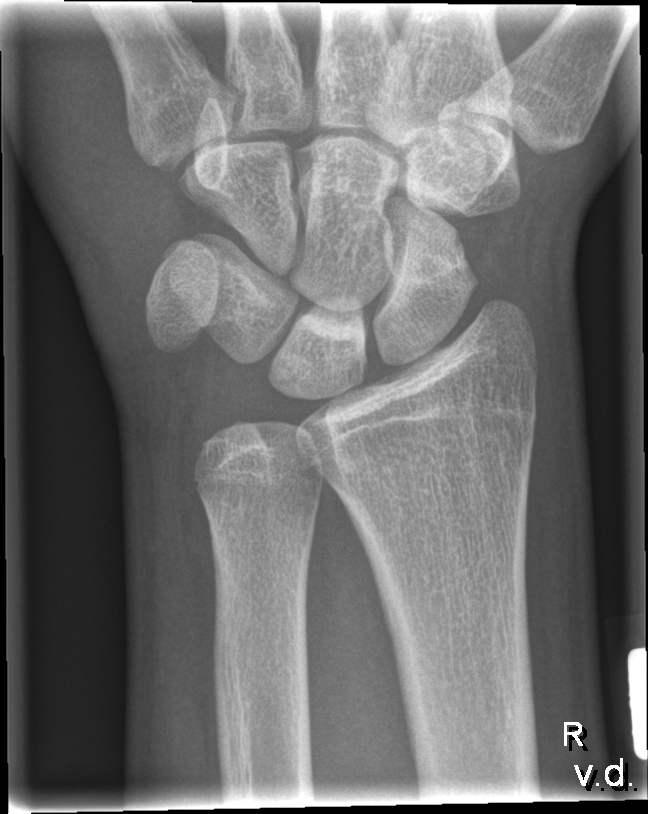 R plain radiograph of the wrist · obl · age 17.9 y, boy:
* Fracture: none labeled.